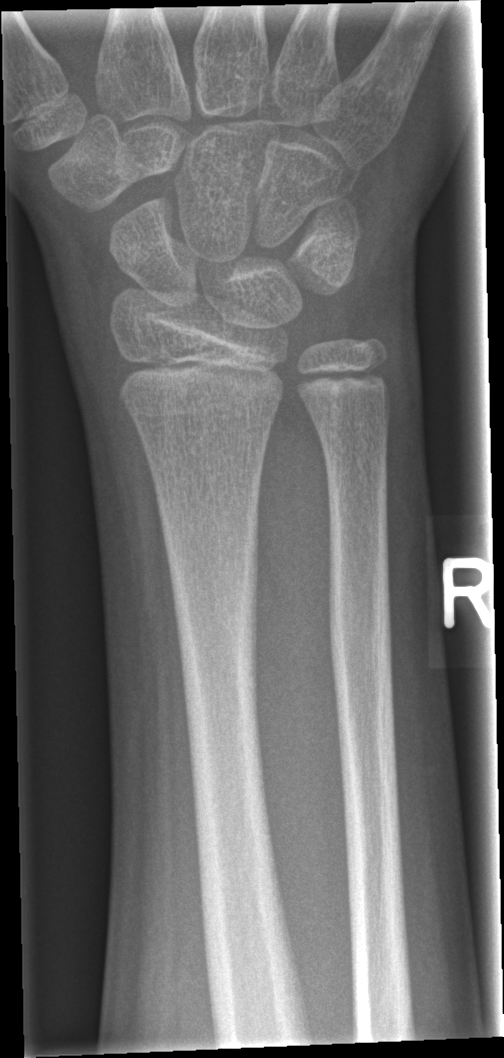
PA, right pediatric wrist radiograph, 10.8y F, 504 by 1058 pixels —
{"fracture": "none labeled"}